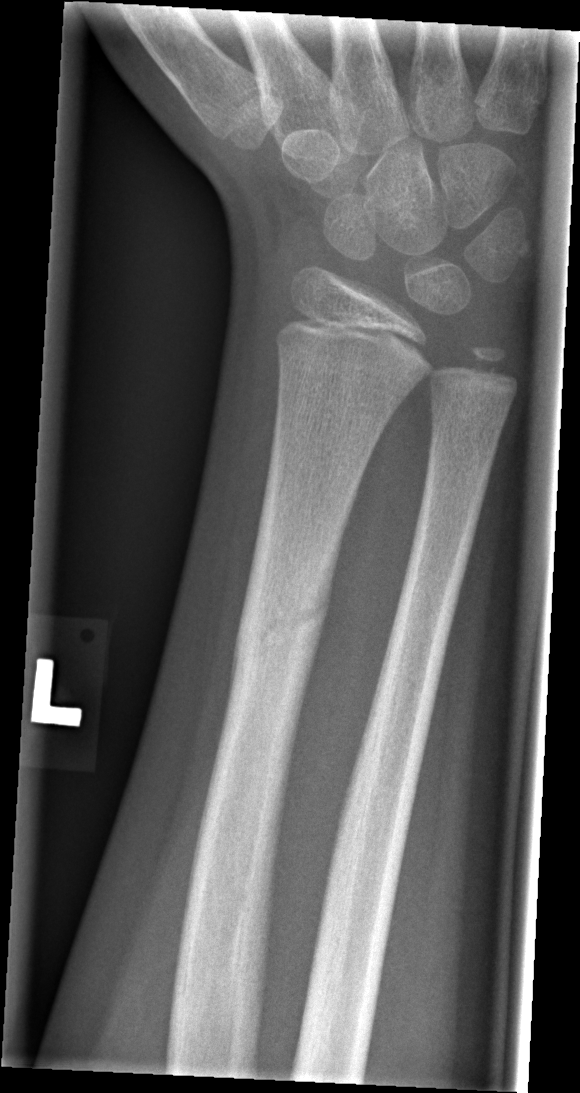
Left wrist XR · posteroanterior projection · 7.7y F
Coordinates are [x1, y1, x2, y2] in image pixels.
Bone fracture identified at [228, 566, 335, 685].